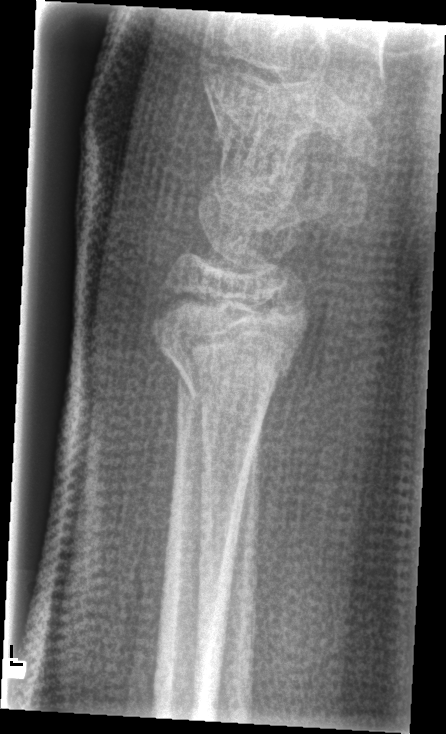 Lateral view · L pediatric wrist radiograph · 12.4y F · follow-up · detector: Siemens
• Fracture identified at [x1=153, y1=320, x2=294, y2=405].